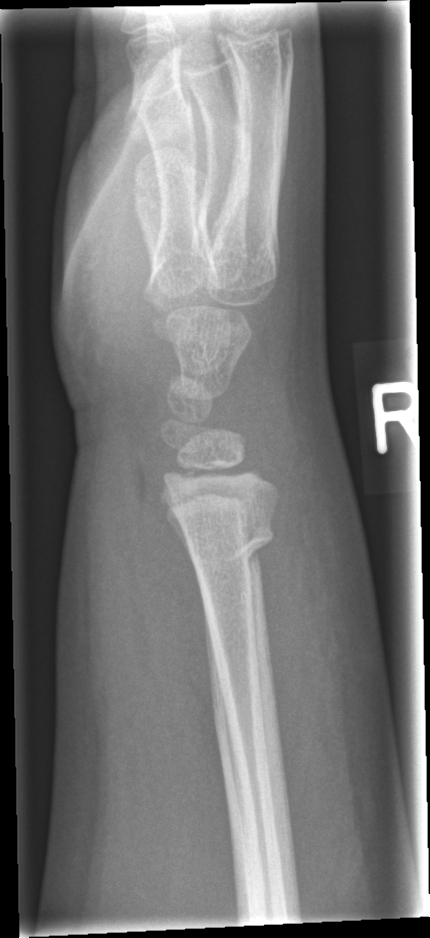

Lateral, right wrist XR, index exam.
Boxes as x1,y1,x2,y2 (top-left / bottom-right, pixel units).
Bone fracture identified at 174 505 278 579.
Pronator sign identified at 119 431 229 864.